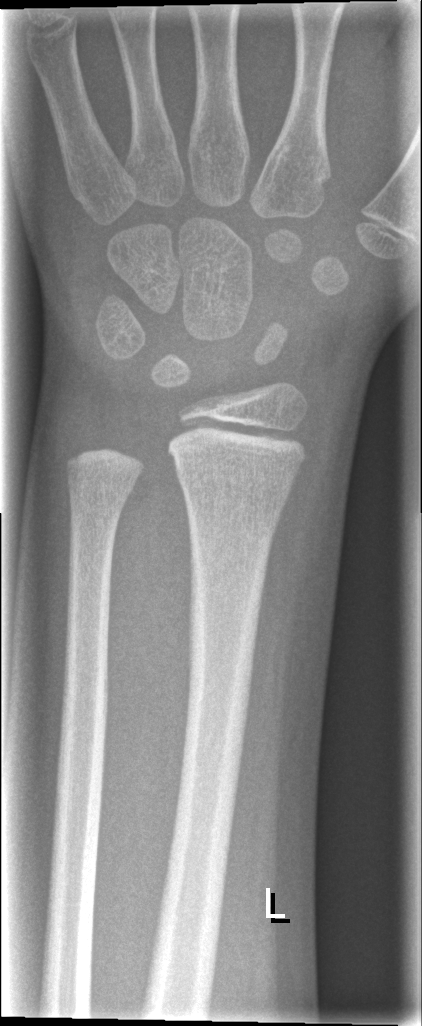

AP | left wrist radiograph | 6.6y M:
# coordinates are [x1, y1, x2, y2] in image pixels
ao: 23-M/2.1
fracture: [x1=173, y1=454, x2=294, y2=514], [x1=63, y1=471, x2=137, y2=509]